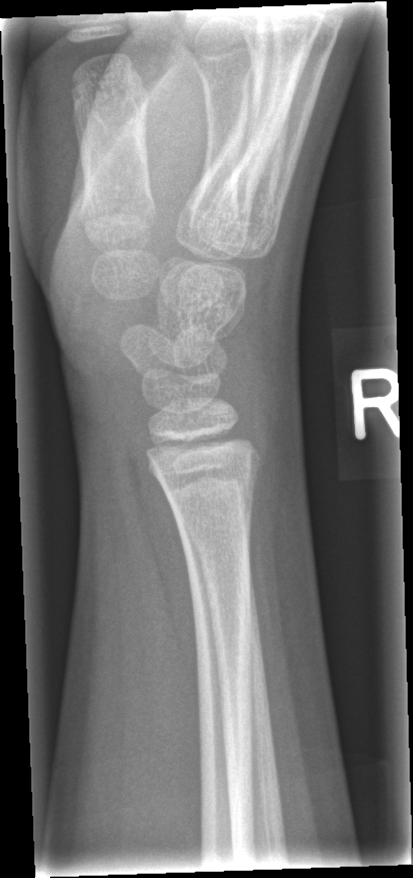
Right wrist pediatric wrist radiograph | lateral | 59.5 mm image width.
Fracture = none labeled